L wrist plain film; posteroanterior view; 12.5y F —
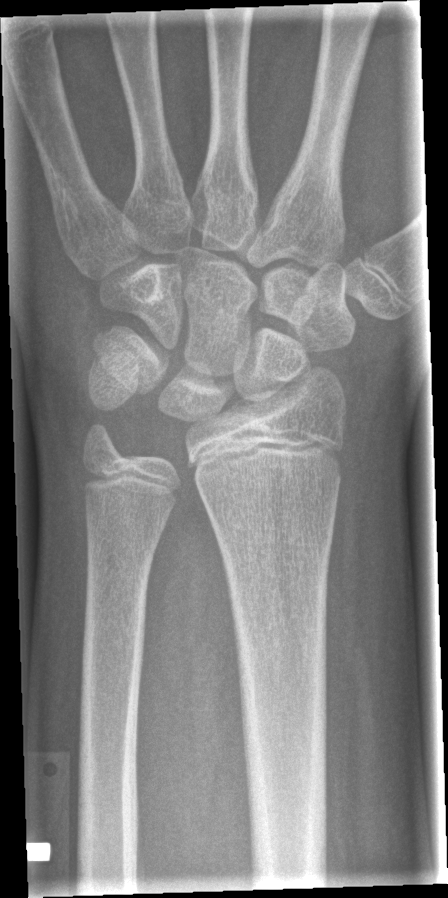 fracture: none labeled